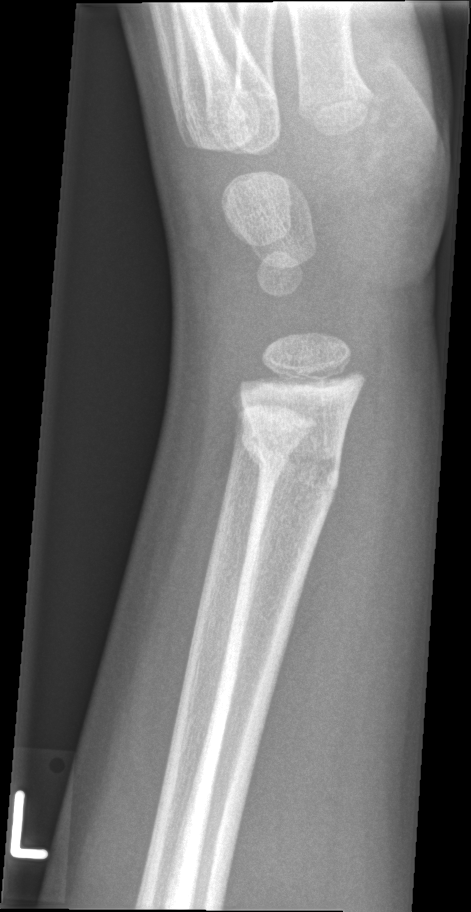

L plain radiograph of the wrist | lat —
Bone fracture — [236, 419, 344, 504].